Left wrist plain radiograph of the wrist · lateral projection · cast in situ:
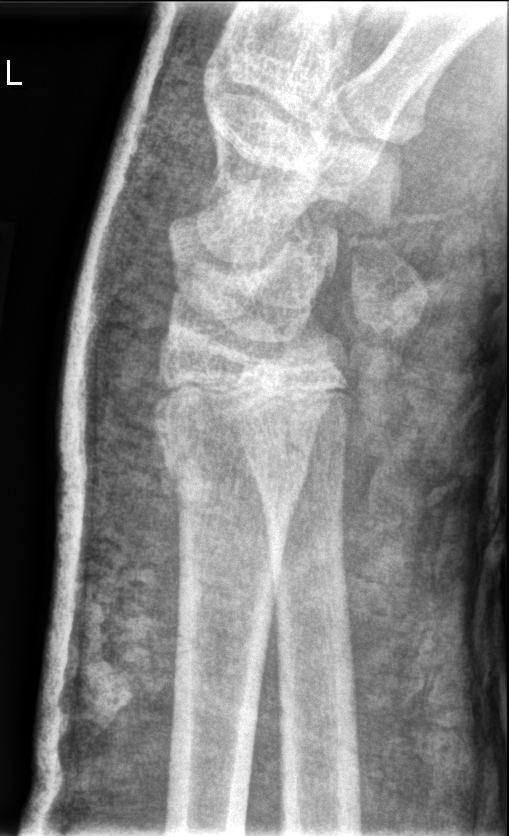 Bounding boxes in image-pixel xyxy.
AO/OTA classification: 23r-M/3.1; 23u-E/7.
Fracture identified at (149, 408, 311, 510).